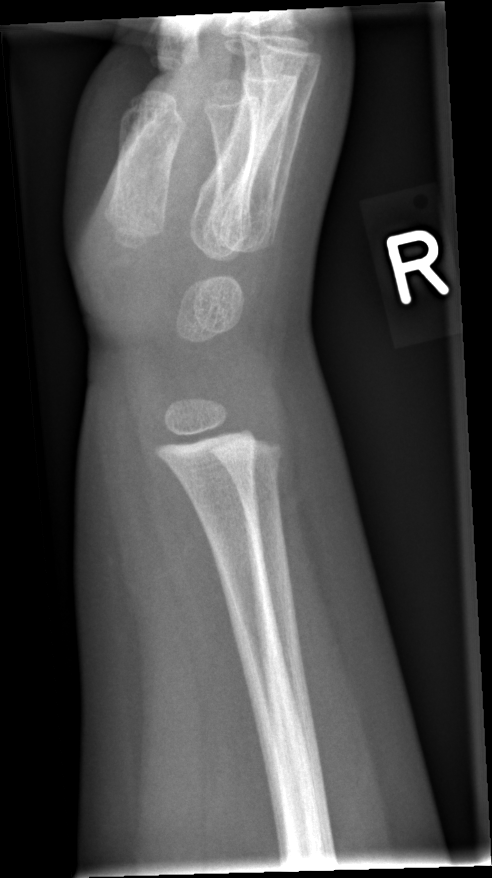

Lat view, right wrist pediatric wrist radiograph, 2-year-old girl, Siemens —
Fracture: none labeled